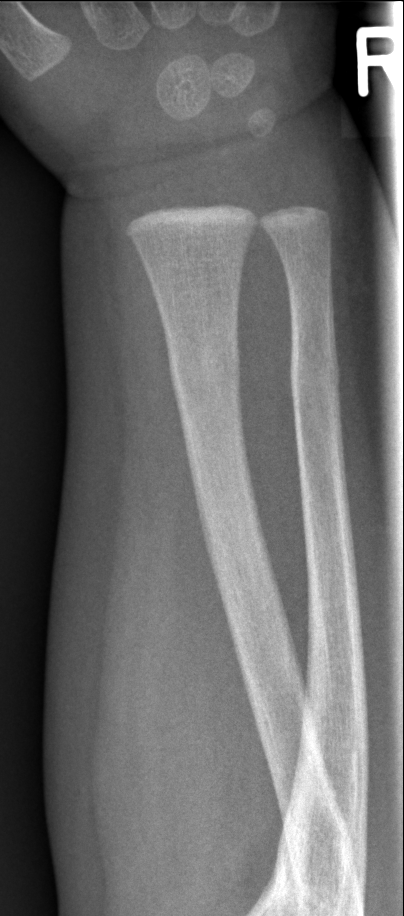

PA view, right wrist X-ray.
FINDINGS — (pixel coordinates, top-left origin, xyxy) Two bone fractures at [164, 340, 242, 397] [288, 346, 343, 395].